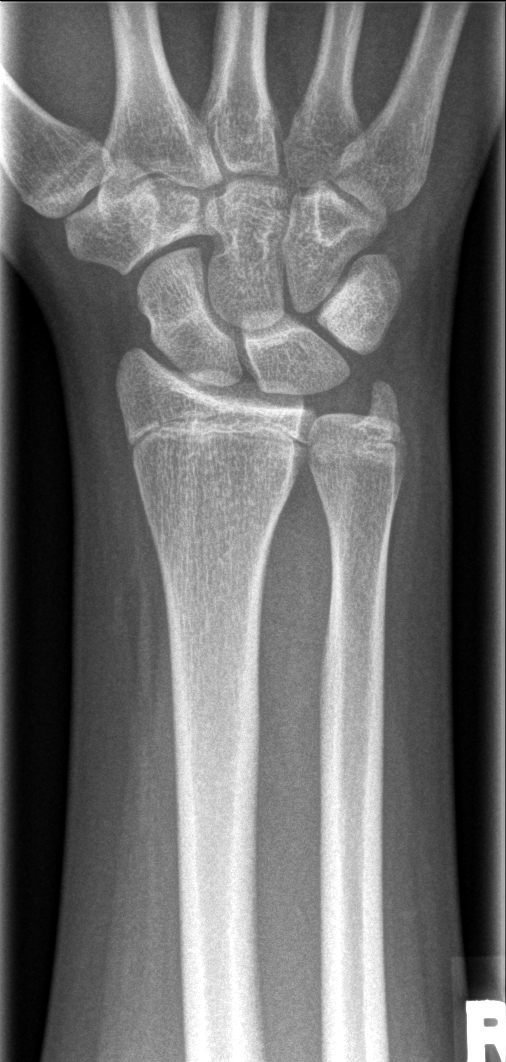 Posteroanterior | R wrist XR | image width 72.9 mm —
No fracture bounding box.